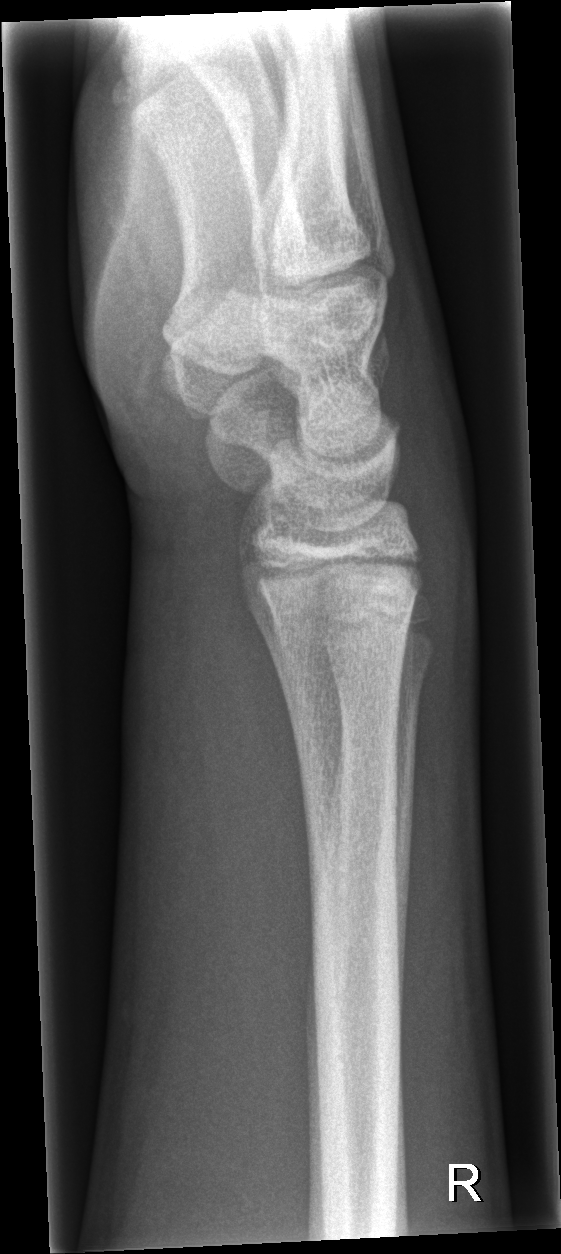 Right wrist X-ray; lateral projection; presentation radiograph; findings marked uncertain by the reading radiologist; image 80.8 mm wide; image size 561x1254 —
Q: Locate any fractures.
A: No fracture annotation